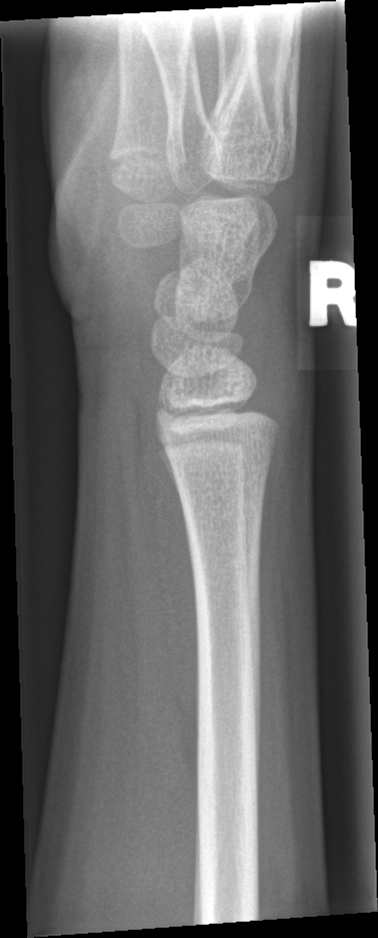
Lateral projection, R wrist XR:
Q: Any fracture seen?
A: Fx: none